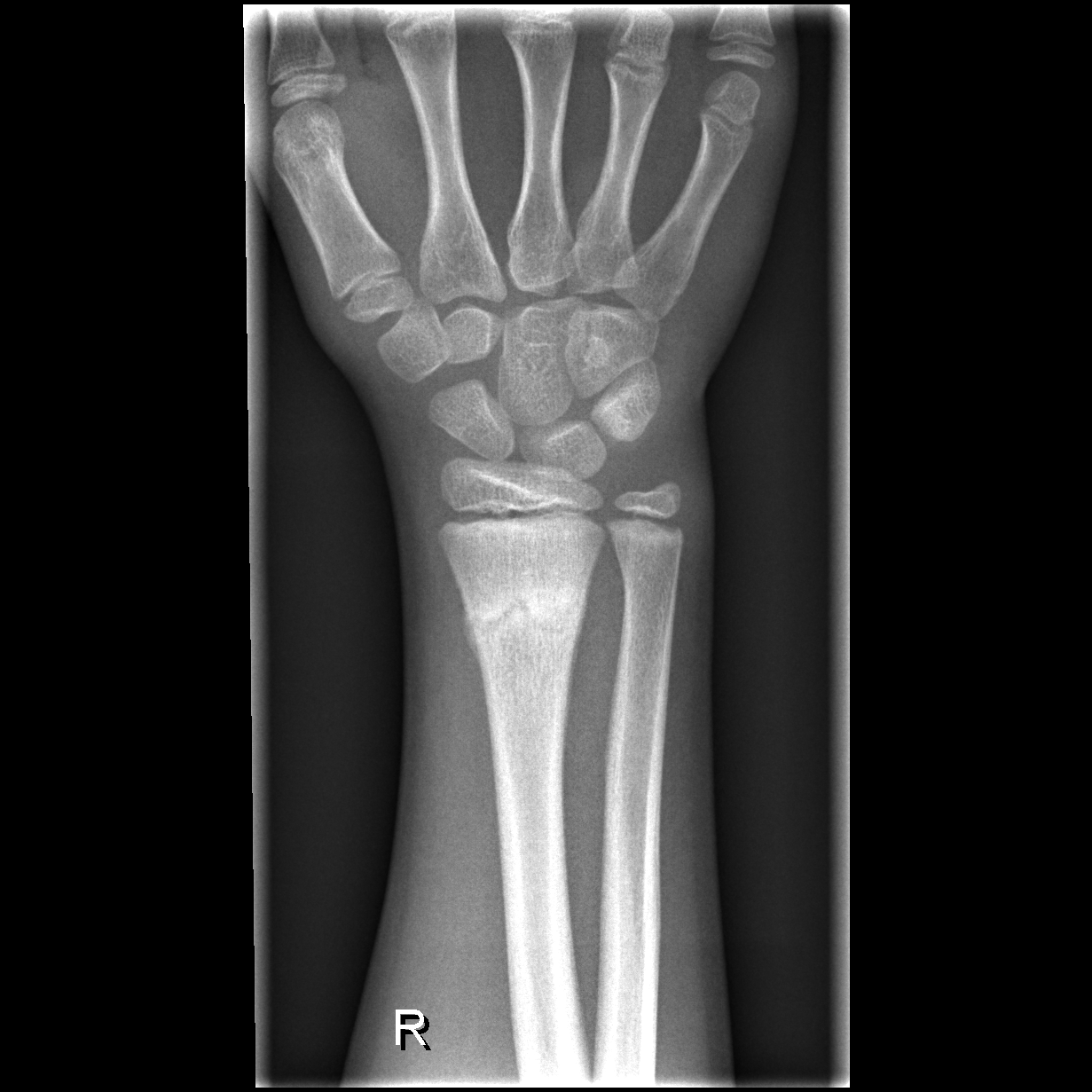 AP view | Rt plain radiograph of the wrist | age 9.4 y, girl —
FINDINGS: Bone fracture: 460 574 588 657. One periosteal thickening at 454 575 486 688. Fracture classified AO/OTA 23r-M/3.1.